Lt plain radiograph of the wrist | lat view | pediatric patient (male, age 15.1) | 471 by 1288 pixels: 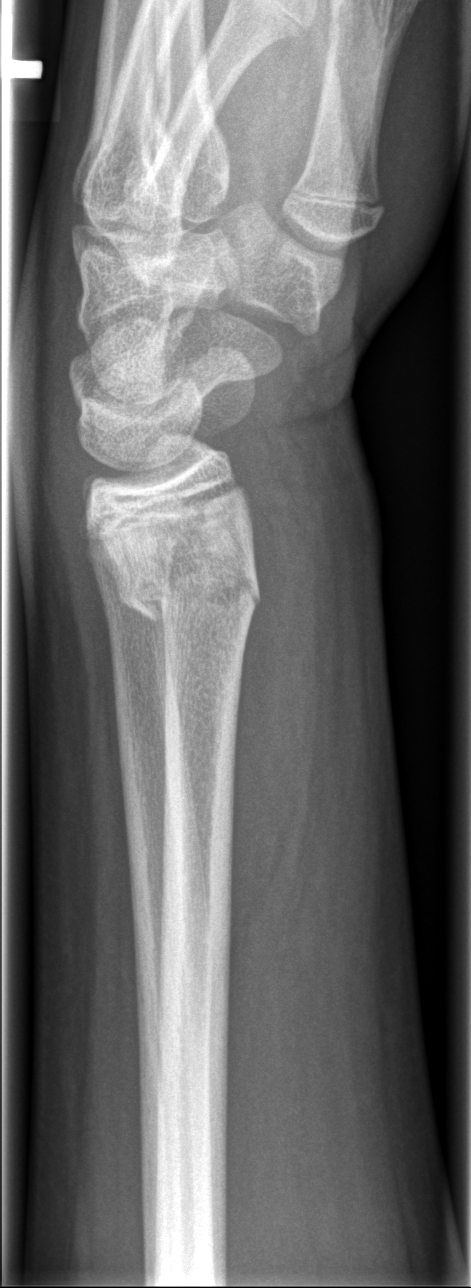
Boxes as x1,y1,x2,y2 (top-left / bottom-right, pixel units).
Pronator quadratus fat-pad sign: [x1=216, y1=453, x2=327, y2=968].
AO code 23r-M/3.1; 23u-E/7.
Fracture identified at [x1=100, y1=530, x2=265, y2=660].